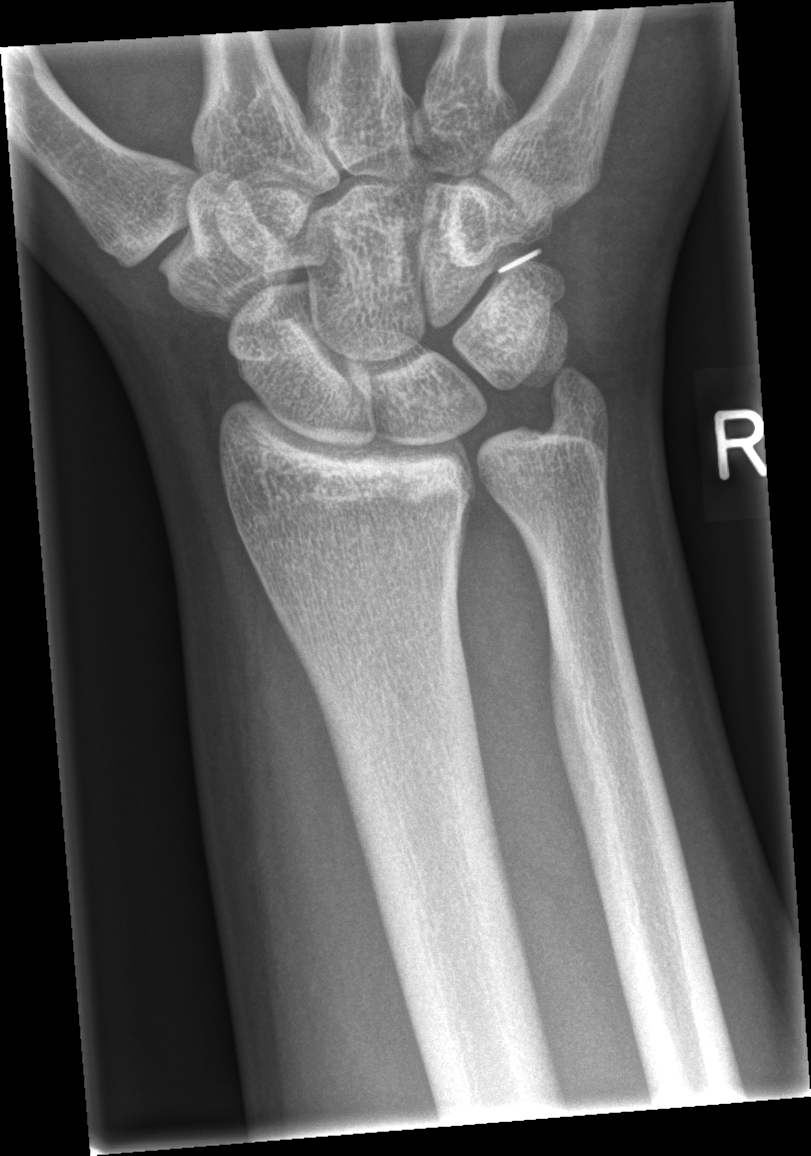
Right pediatric wrist radiograph · PA/AP view · 17.8y M
Foreign body: 1 @ 496,245,543,275
Fracture: none labeled